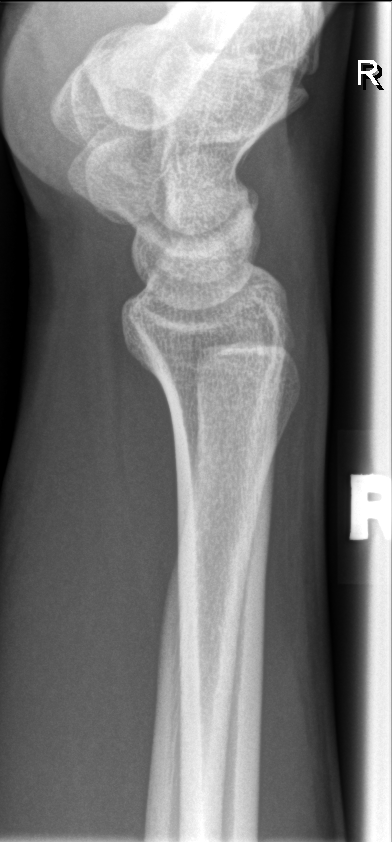
Rt wrist plain film | lat | 17.4-year-old boy —
No fracture annotation.